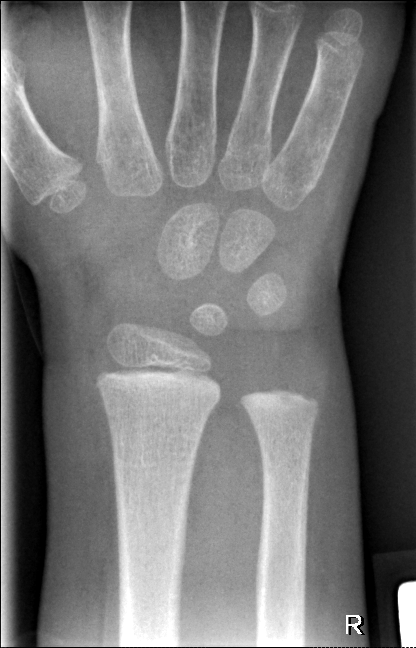

Frontal · Rt wrist radiograph · initial study · image size 416x648.
No Fx annotated.